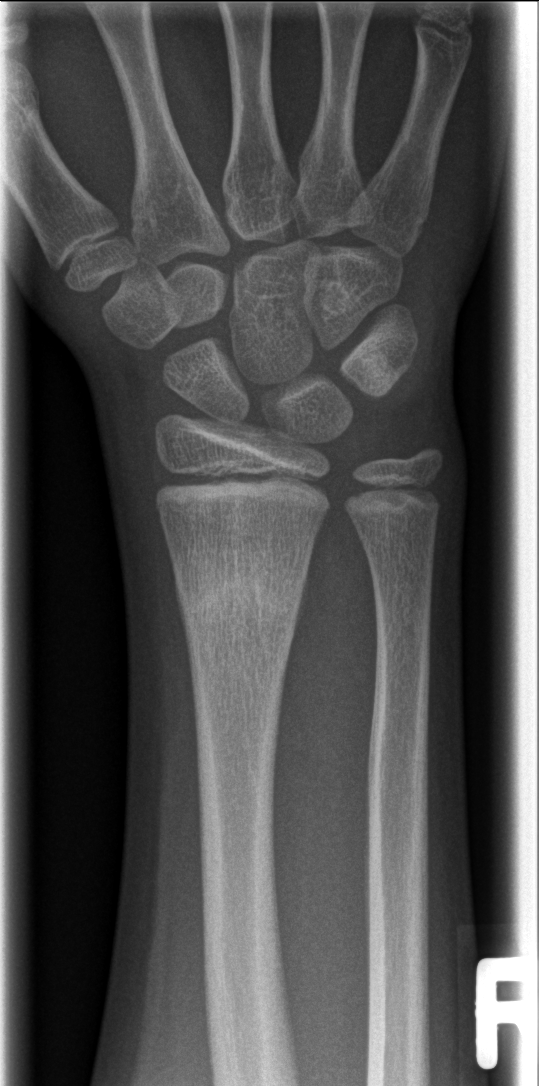

Rt wrist XR | posteroanterior projection | pediatric patient (female, age 9.5):
(coordinates are [x1, y1, x2, y2] in image pixels)
Q: Fracture present?
A: One bone fracture at [175, 550, 307, 629]
Q: AO code?
A: Fracture classified AO/OTA 23r-M/2.1